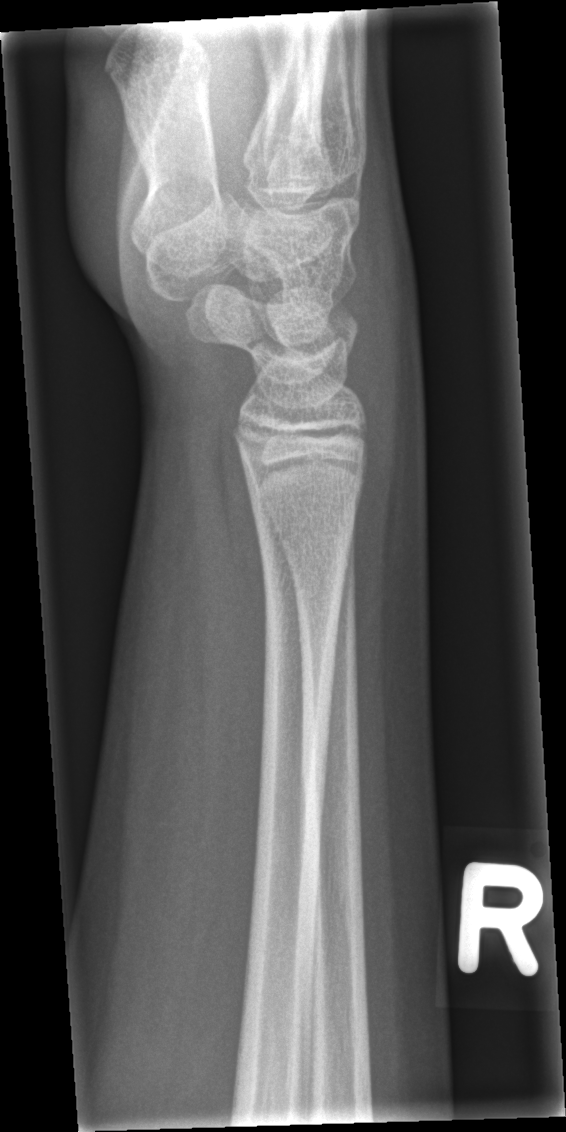

Lateral projection, right pediatric wrist radiograph:
FINDINGS: No Fx annotated.